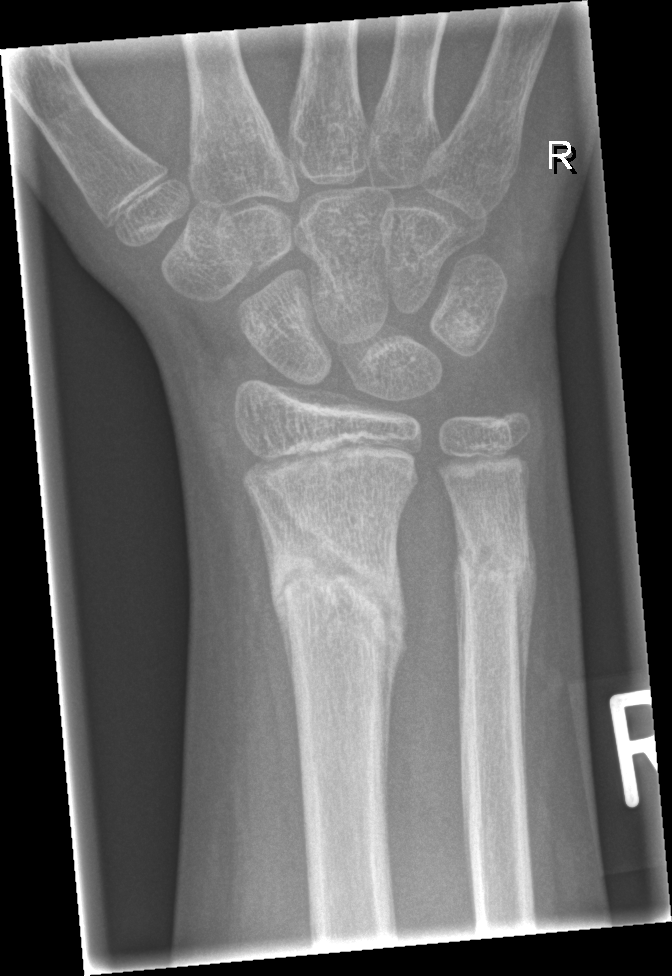

Frontal projection · right wrist plain radiograph of the wrist · image size 672x976 —
• Bounding boxes in image-pixel xyxy.
• Fracture identified at 260 536 409 661; 453 523 535 604.
• Osteopenic.
• Periosteal thickening identified at 247 494 292 683; 379 570 407 801; 517 533 538 753; 452 562 467 728.